Left plain radiograph of the wrist; lateral; female, 7.2 yo; cast present; acquired on Siemens: 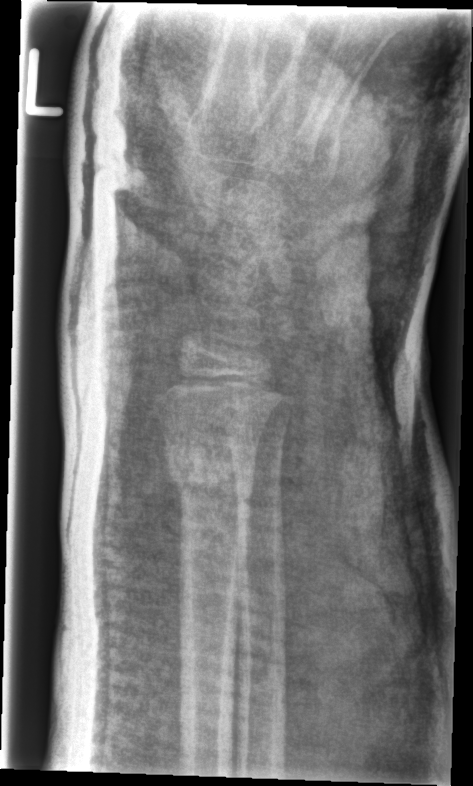 Q: What is the AO/OTA classification?
A: Fracture classified AO/OTA 23r-M/3.1
Q: Any fracture seen?
A: Fx — [x1=160, y1=432, x2=259, y2=506]